Lateral projection, right wrist plain radiograph of the wrist —
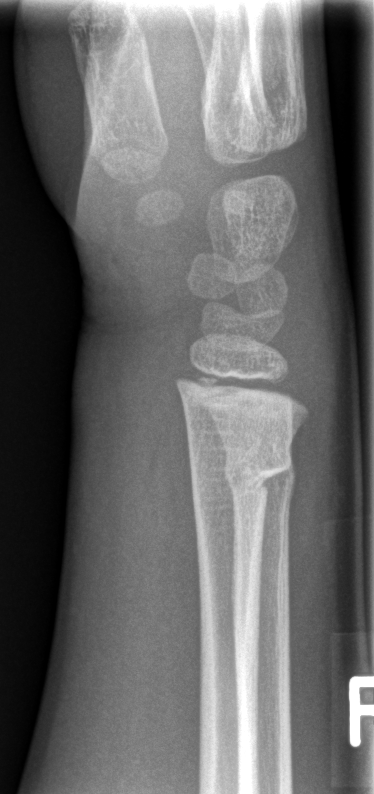 (boxes as x1,y1,x2,y2 (top-left / bottom-right, pixel units))
Q: Any fracture seen?
A: Fx: <187,433>-<294,509> <217,435>-<303,512>
Q: AO code?
A: Fracture classified AO/OTA 23-M/2.1